Lateral | left wrist radiograph | index exam | image 70.0 mm wide
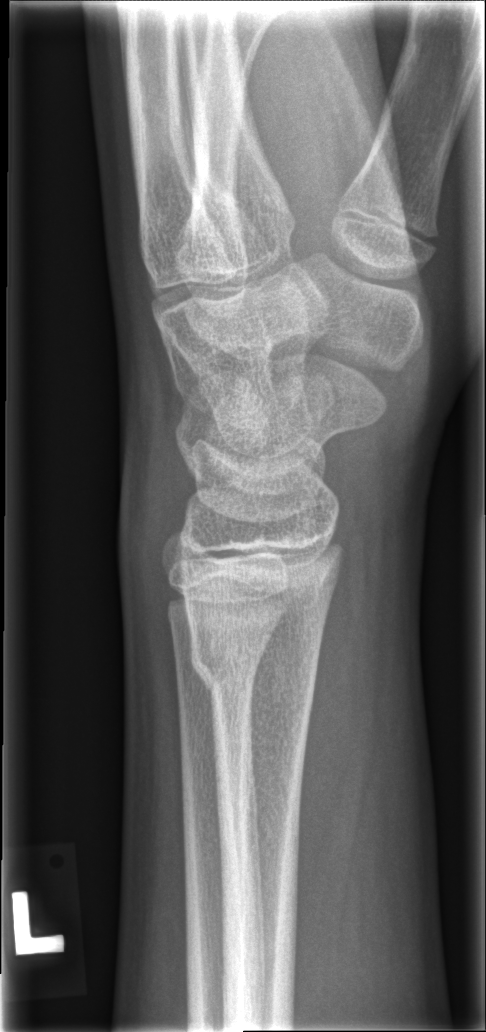 Q: Fracture present?
A: Bone fracture — <185,630>-<323,709>
Q: Pronator fat-pad sign?
A: Pronator quadratus fat-pad sign: <295,554>-<360,925>
Q: AO code?
A: Fracture classified AO/OTA 23r-M/2.1